AP view, R pediatric wrist radiograph, age 2.1 y, male: 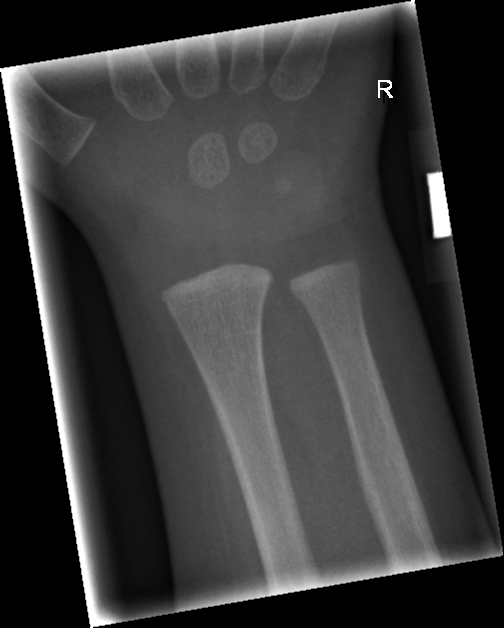 * No fracture annotation.